PA/AP; left wrist X-ray; 11.5y M; detector: Siemens:

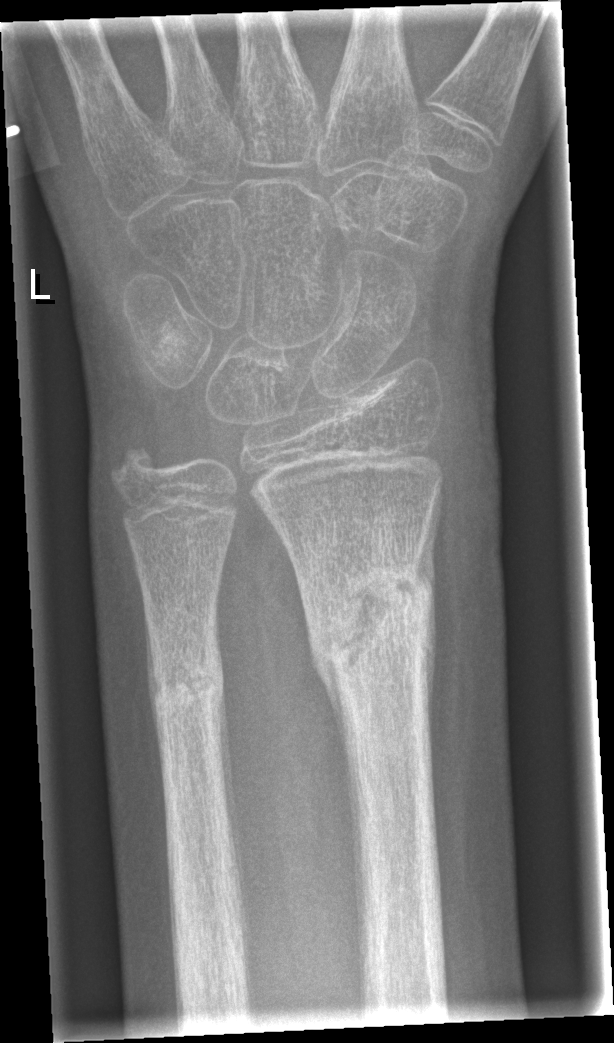

{
  "ao": "23-M/3.1; 23u-E/7",
  "periostealreaction": "4 @ (left=413, top=478, right=445, bottom=765), (left=213, top=687, right=244, bottom=927), (left=311, top=651, right=351, bottom=794), (left=144, top=604, right=164, bottom=780)",
  "fracture": "(left=306, top=555, right=436, bottom=700) (left=145, top=641, right=228, bottom=732) (left=101, top=435, right=170, bottom=501)"
}